Left wrist plain film · frontal view

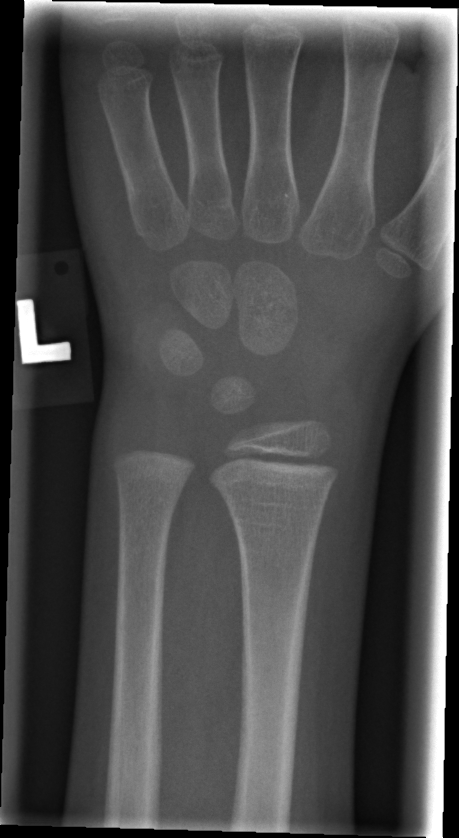
{"fracture": "none labeled"}